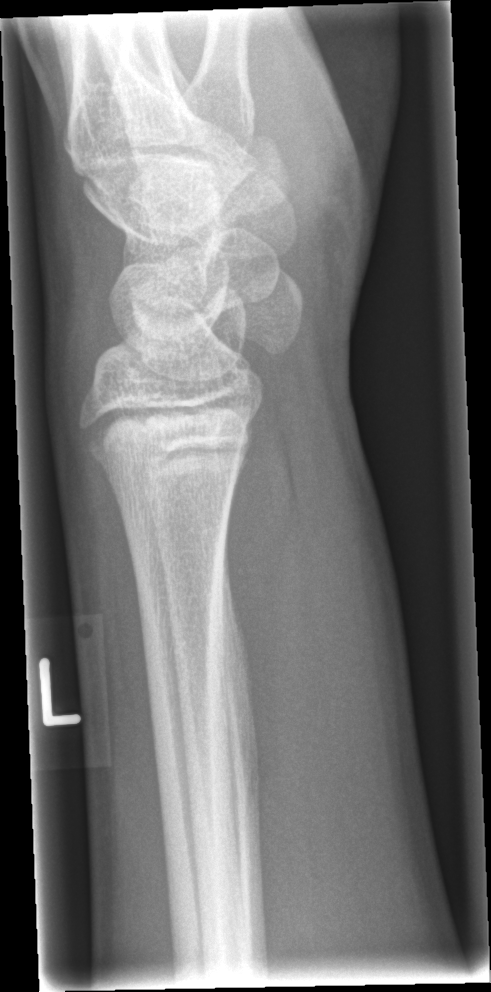 Lt wrist radiograph | lat | equivocal findings —
- Pronator sign — bbox(226, 401, 319, 830).
- Fracture classified AO/OTA 23r-M/2.1.
- Fracture: bbox(76, 409, 249, 487).